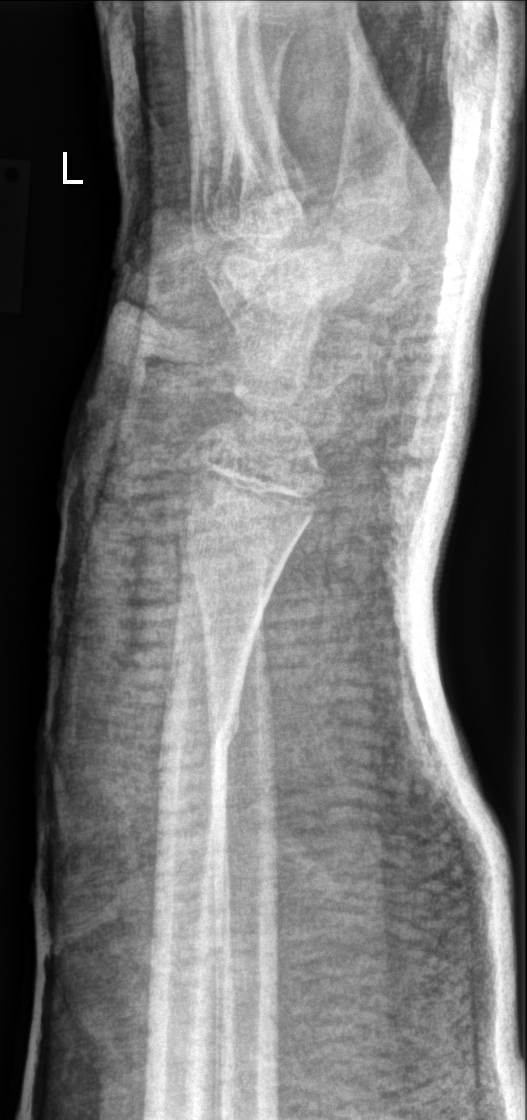
Lat projection · left wrist plain radiograph of the wrist · pediatric patient (male, age 11.4) · in cast · 527x1120.
One fracture at bbox(150, 697, 243, 785).